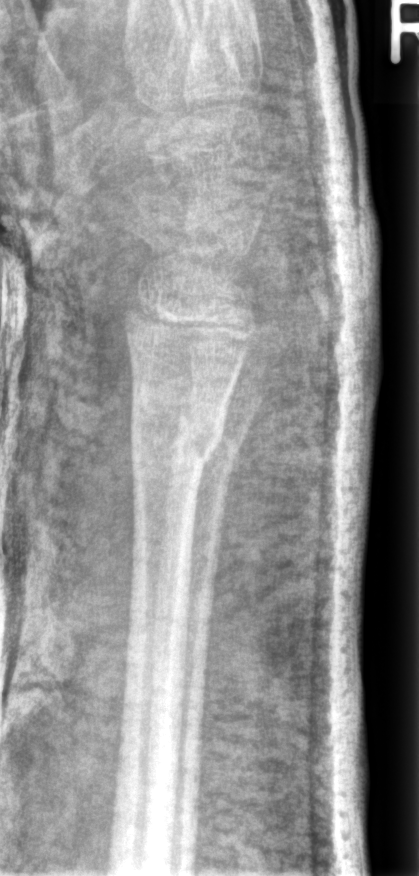 Lateral view; R wrist XR; pediatric patient (girl, age 10.6); subsequent exam; in cast:
  fracture: 127,393,229,478 | 171,392,247,475
  ao: 23-M/2.1